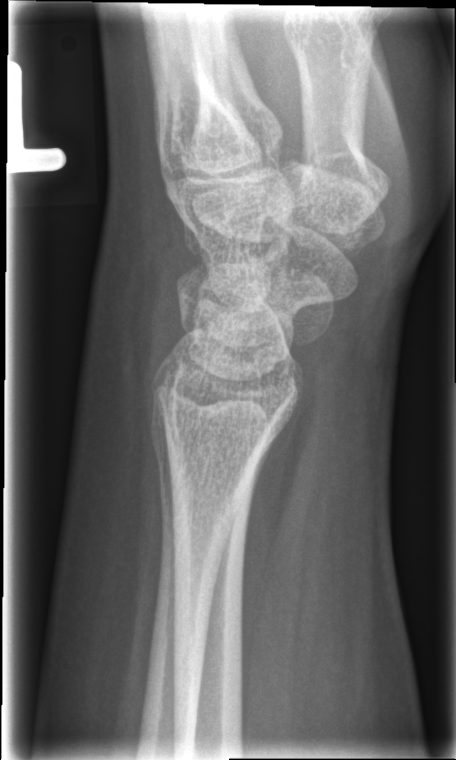
L wrist radiograph · lateral · 14.5-year-old girl · index exam —
No fracture annotation.